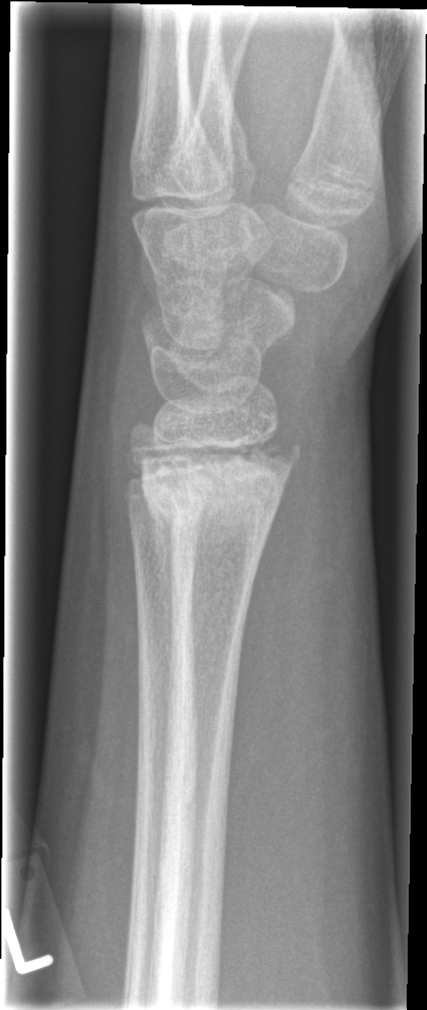
Lateral view, left wrist radiograph, pediatric patient (female, age 10.4), 427 x 1010 px:
FINDINGS: Fracture — 135,429,304,533. Fracture classified AO/OTA 23-M/2.1.